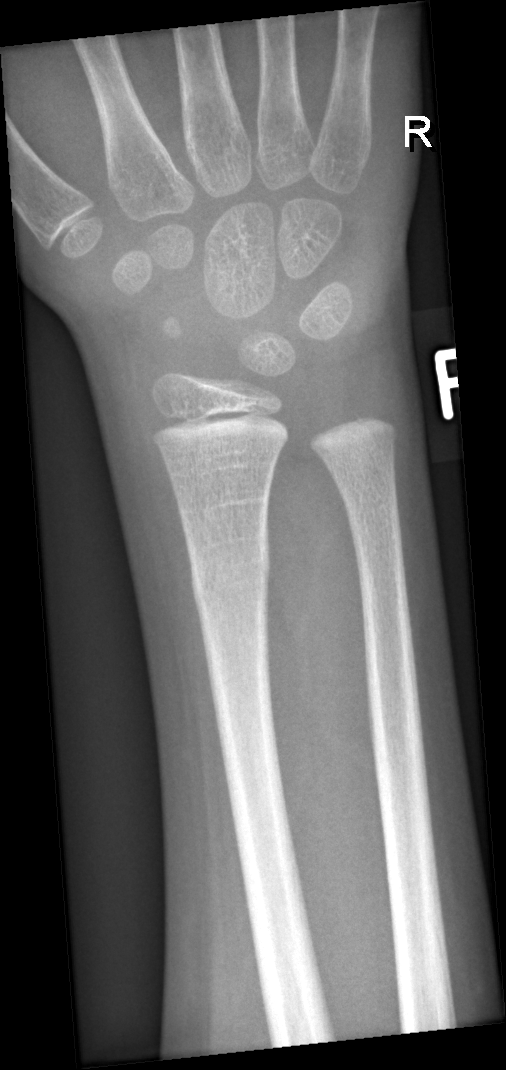

Right wrist radiograph | frontal projection | pediatric patient (boy, age 6.9) | index exam | detector: Siemens | image width 72.9 mm | image size 506x1070
Bone fracture identified at (left=188, top=532, right=273, bottom=620). Fracture classified AO/OTA 23r-M/2.1.